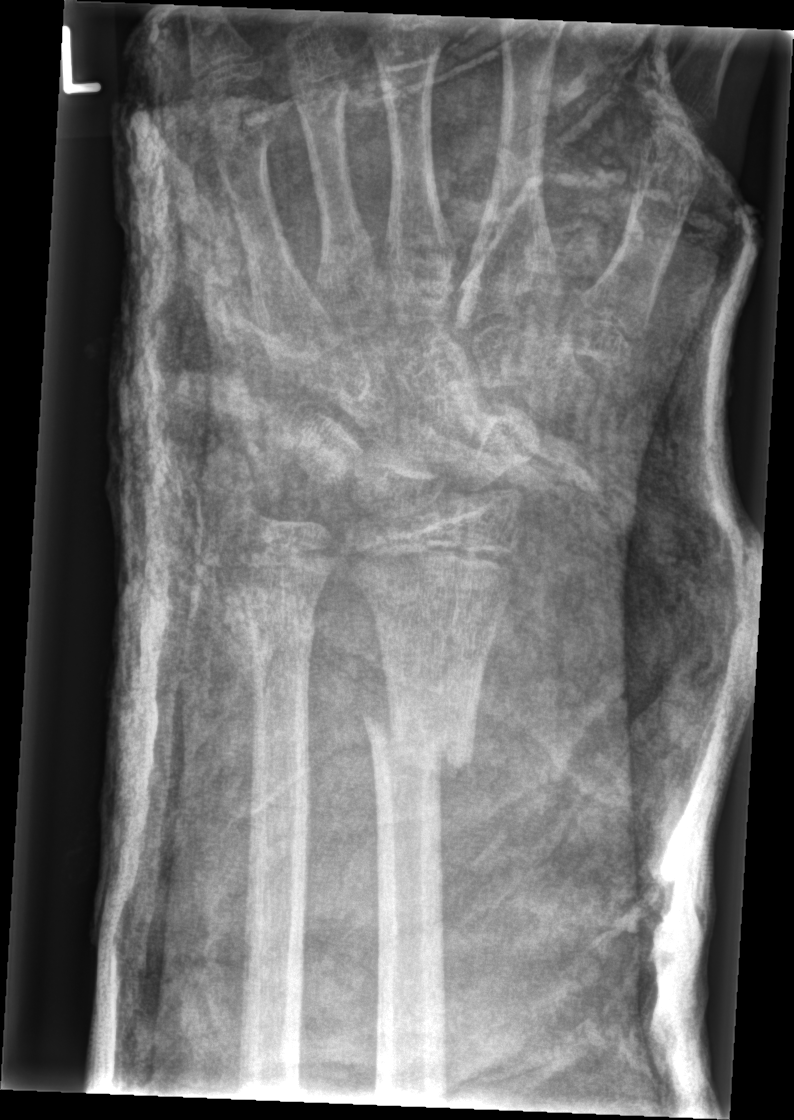

PA; L wrist XR; 8.1-year-old female; follow-up
Bounding boxes in image-pixel xyxy.
Bone fracture identified at 358 703 481 788
  236 596 320 657.
Fracture classified AO/OTA 23r-M/3.1; 23u-M/2.1.